Left wrist plain radiograph of the wrist | PA view | presentation radiograph | image width 70.0 mm 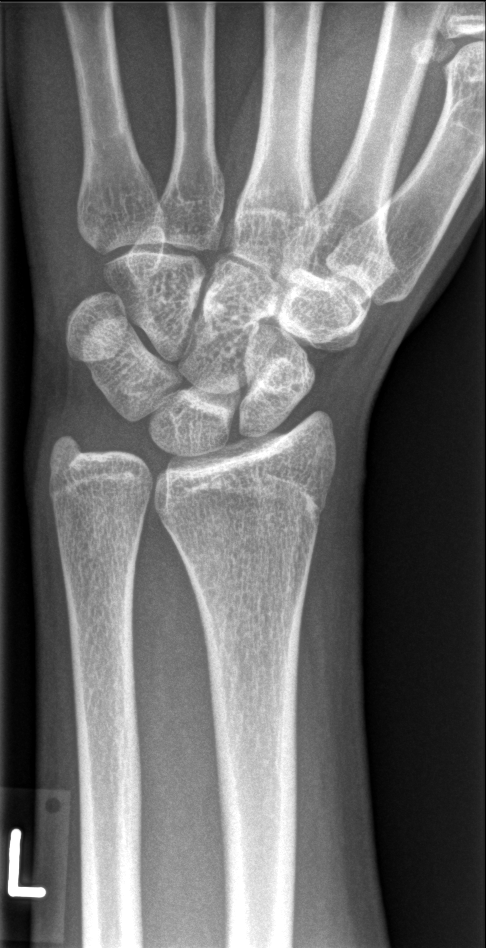
  fracture: none labeled